Left wrist plain film; lateral view; image size 602x862 —

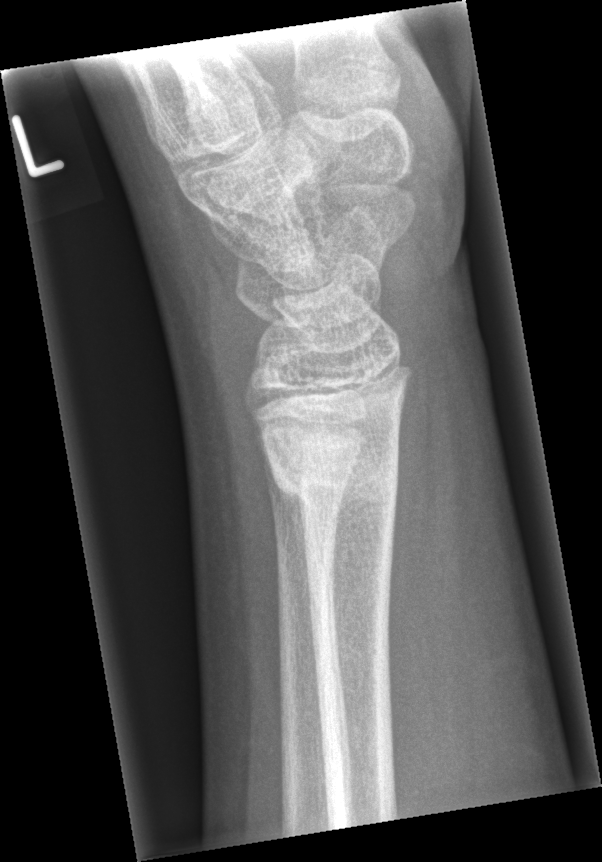 • Bone fracture — (265, 435, 405, 512).
• AO/OTA classification: 23r-M/2.1.